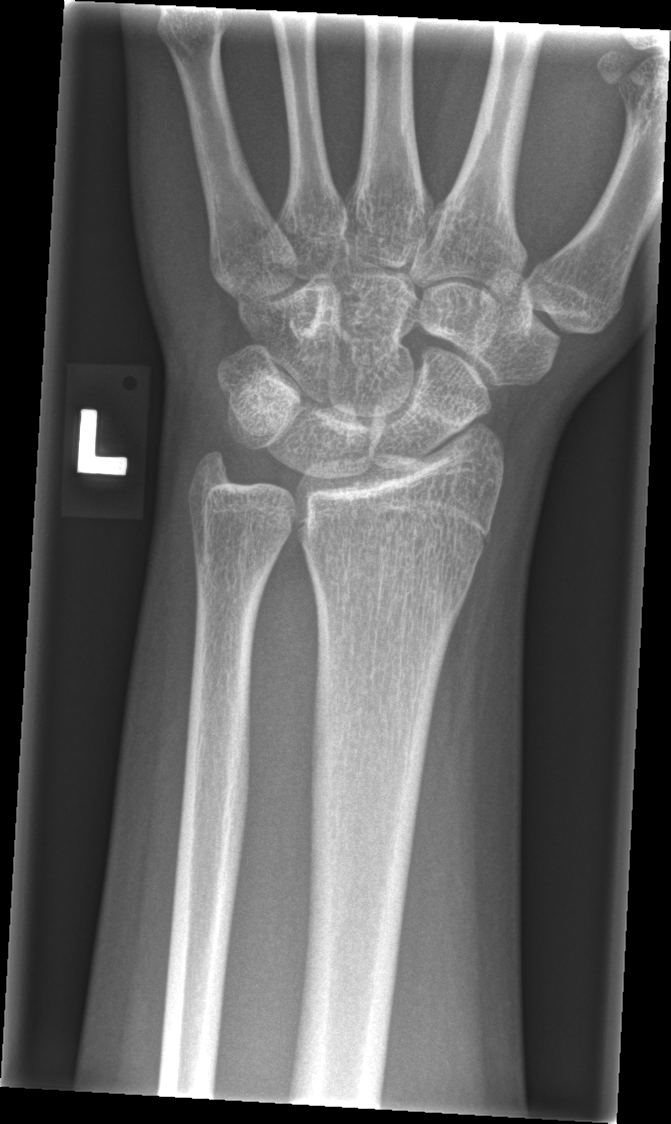

L plain radiograph of the wrist | obl projection | 15.2y F | presentation radiograph.
• Fx: none.